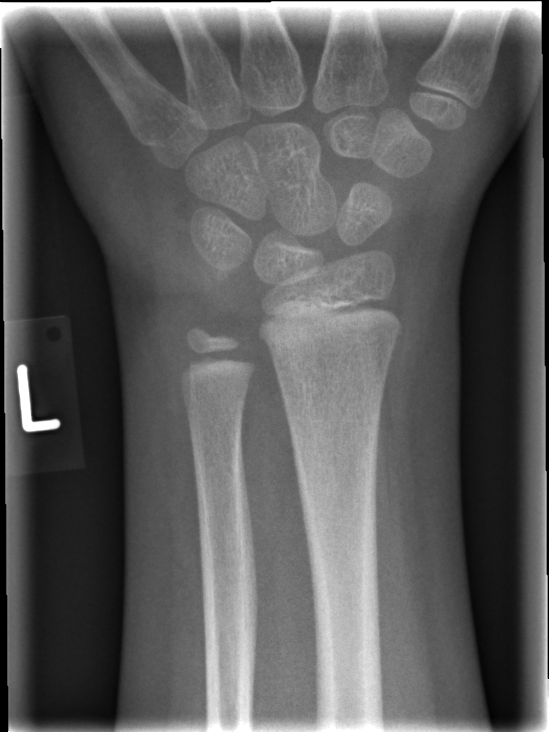

Left wrist plain radiograph of the wrist; posteroanterior projection; presentation radiograph —
Fx: none labeled